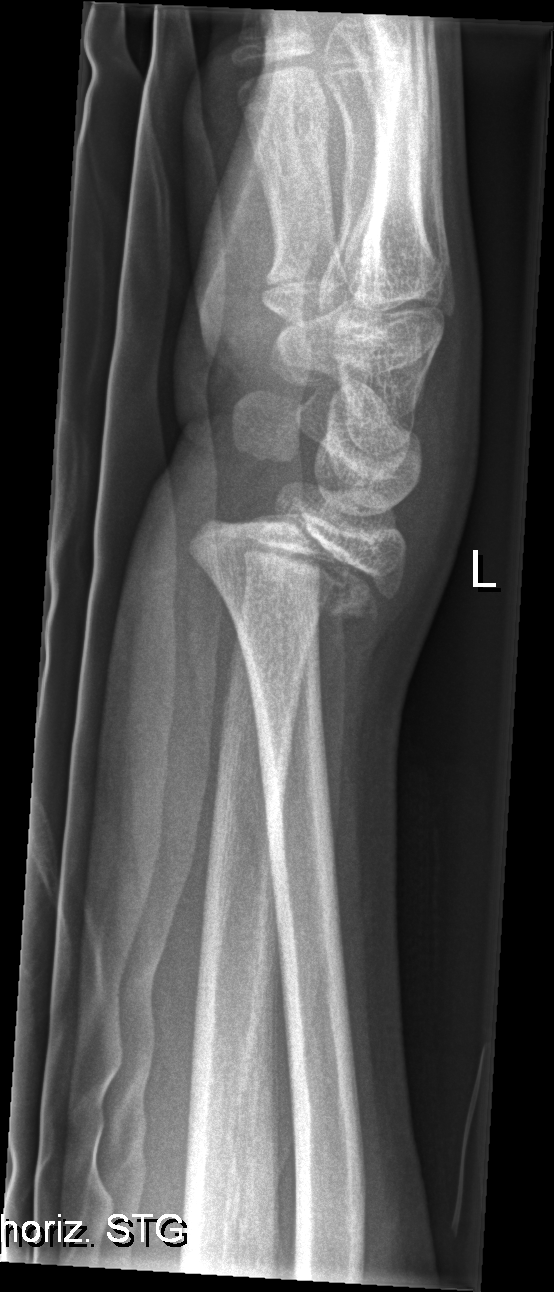 Lt pediatric wrist radiograph, lateral view, 13.3y F, presentation radiograph.
  fracture: 1 @ (left=183, top=508, right=410, bottom=663)
  ao: 23r-E/2.1